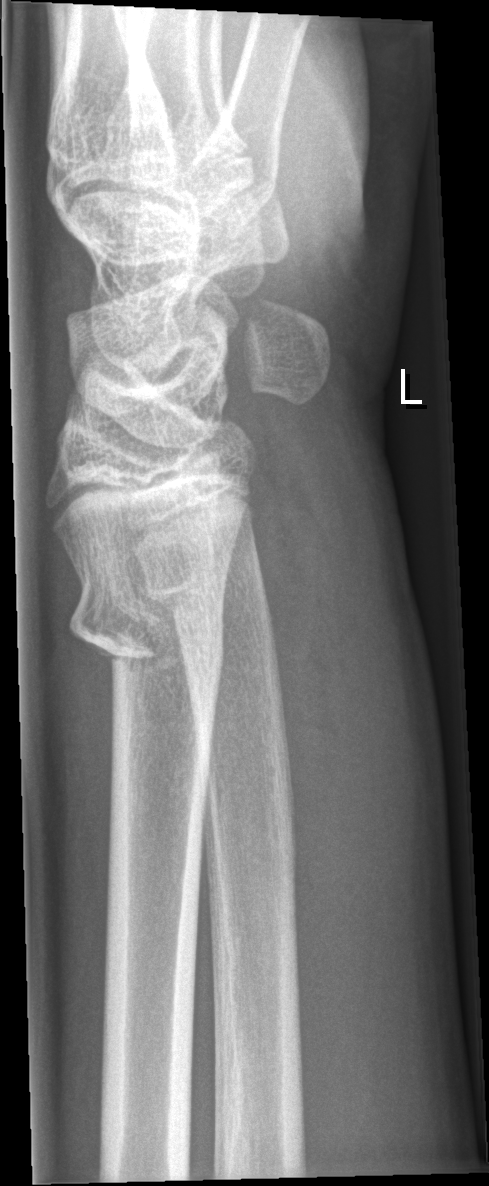

L plain radiograph of the wrist; lat view —
AO/OTA classification: 23r-M/3.1; 23u-M/2.1; 23u-E/7. Pronator sign — (left=240, top=422, right=342, bottom=895). Fx — (left=63, top=553, right=228, bottom=692), (left=135, top=553, right=276, bottom=637).